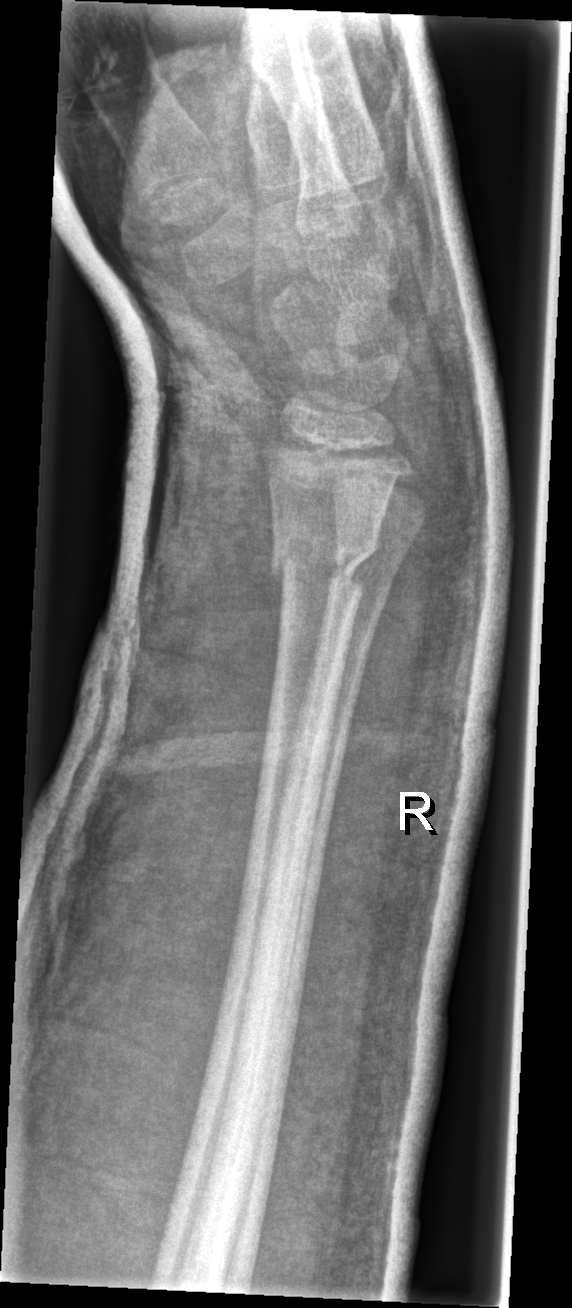

Rt plain radiograph of the wrist; lateral; subsequent exam; cast in situ; image size 572x1308:
(coordinates are [x1, y1, x2, y2] in image pixels)
fracture: (263, 522, 380, 596)
AO classification: 23r-M/3.1; 23u-M/2.1